PA/AP · L wrist XR · cast in situ · acquired on Siemens —
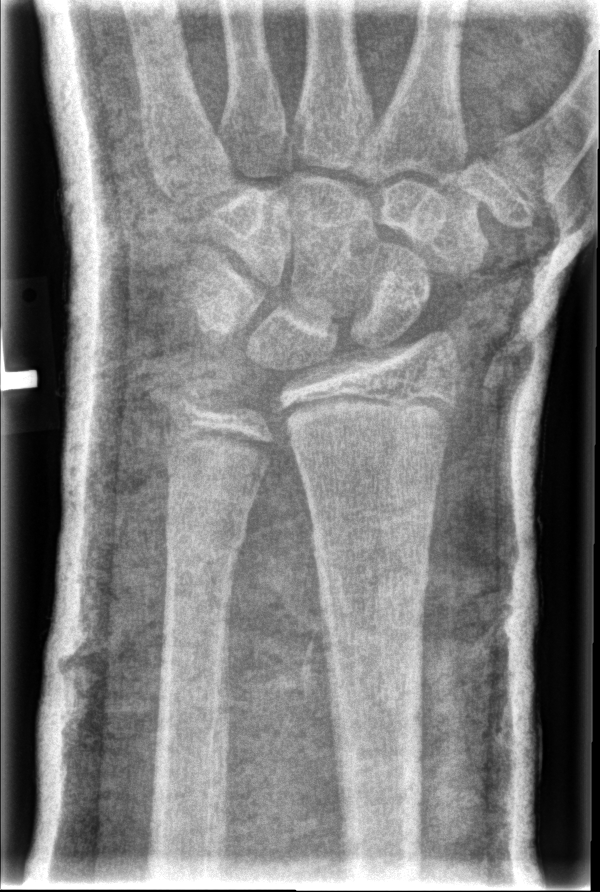

FINDINGS: (boxes as x1,y1,x2,y2 (top-left / bottom-right, pixel units)) Bone fractures — <309,530>-<432,612>, <161,501>-<250,578>.